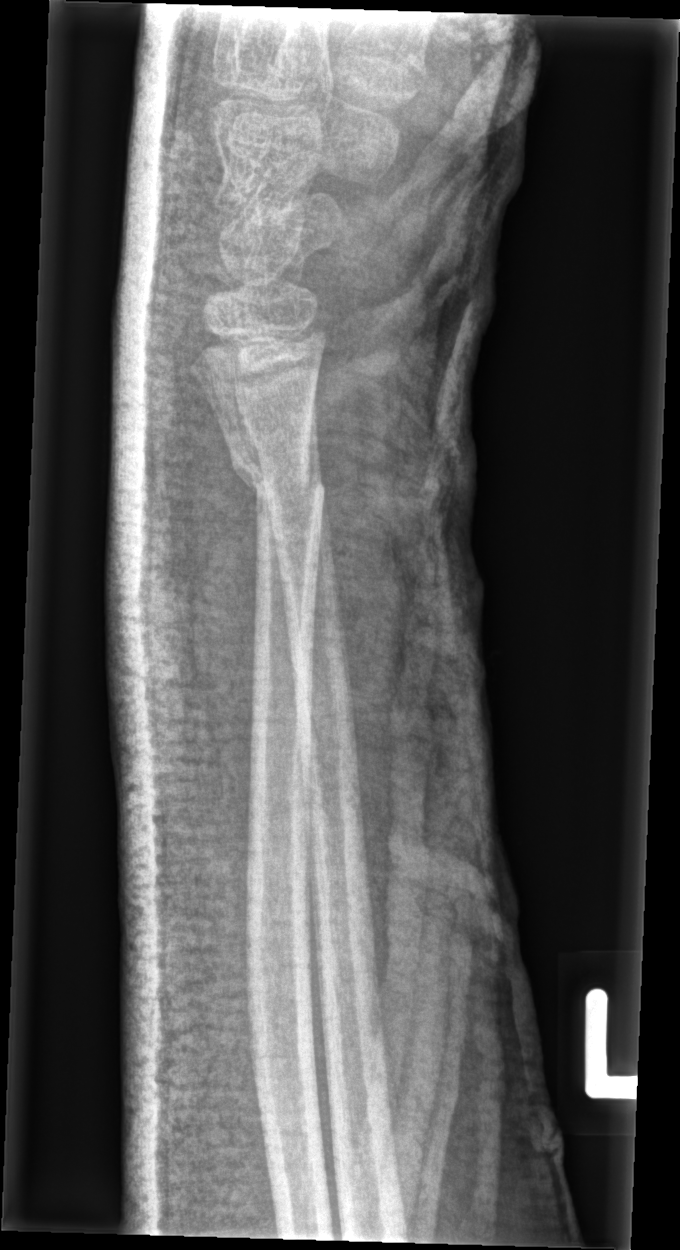

Lat projection; left wrist plain radiograph of the wrist; 12.8y M; cast in situ.
(pixel coordinates, top-left origin, xyxy)
Q: Fracture present?
A: Fracture: <227,443>-<329,520>
Q: What is the AO/OTA classification?
A: AO code 23r-M/3.1